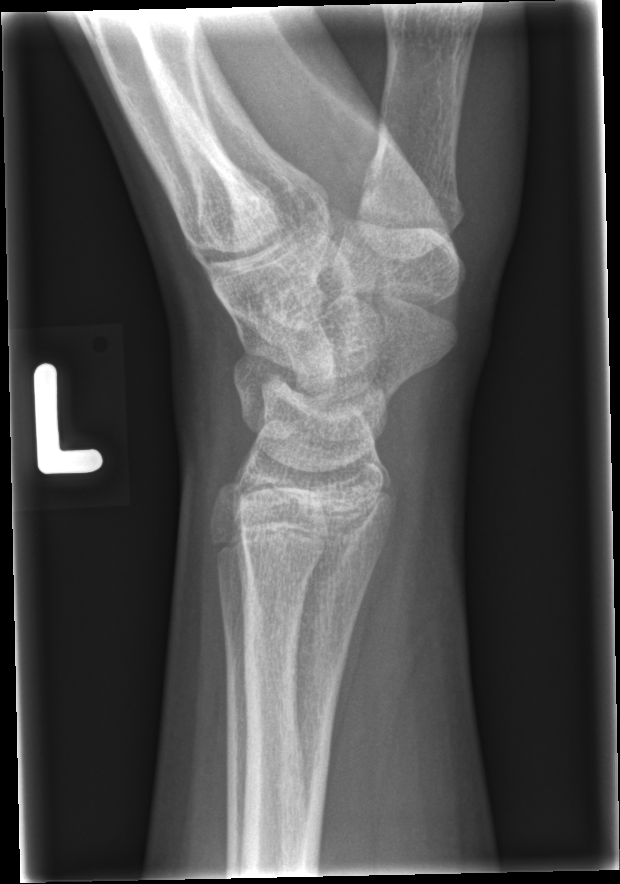
Lt wrist plain film, lat:
Fx = none labeled